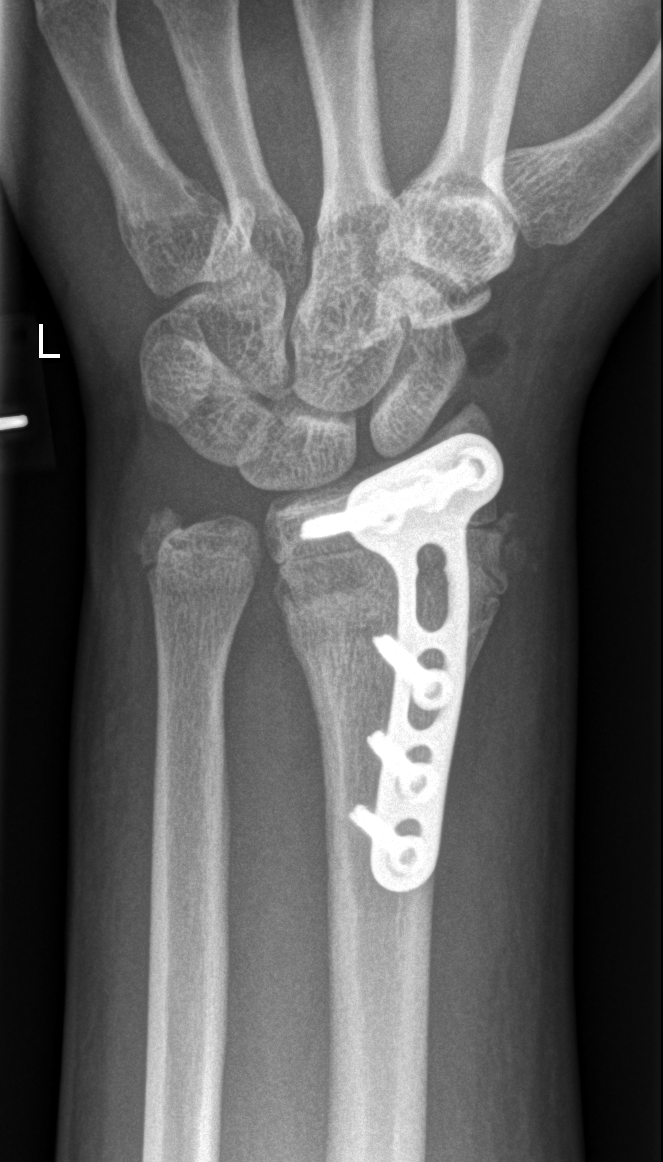

L plain radiograph of the wrist | AP view | age 14.3 y, male
Q: Any fracture seen?
A: Fx identified at (273, 548, 511, 635), (125, 497, 194, 581)
Q: Any metal present?
A: One hardware at (298, 431, 504, 895)